L pediatric wrist radiograph · PA: 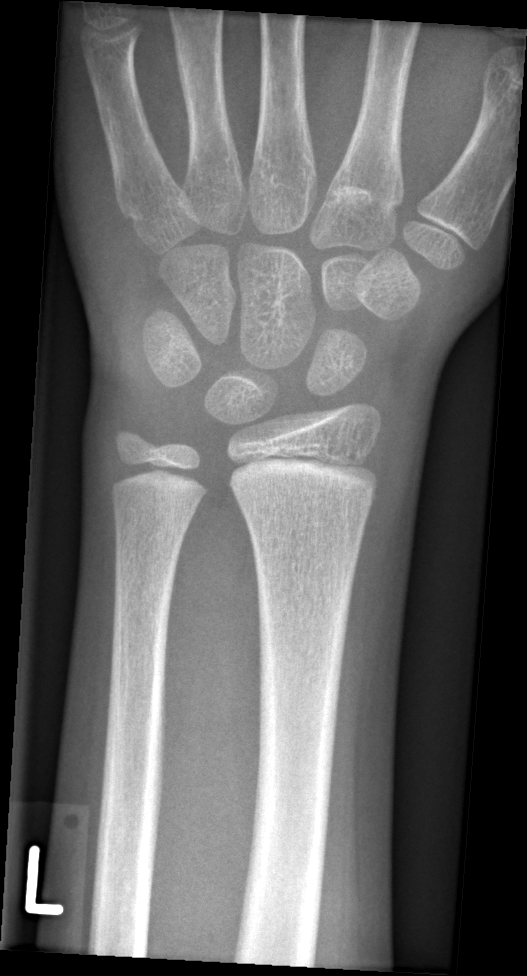

Fx: none.